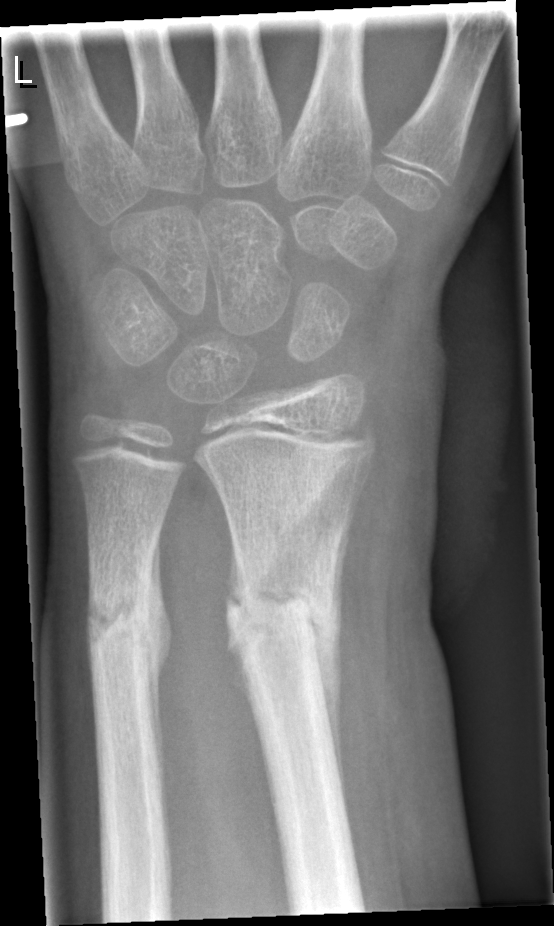 Left wrist radiograph · AP view · follow-up.
fracture: 2 @ (223, 535, 344, 675) (79, 560, 171, 676)
periostealreaction: 3 @ (304, 491, 359, 815), (147, 532, 174, 761), (227, 520, 250, 615)
ao: 23-M/3.1
boneanomaly: 1 @ (258, 443, 368, 610)
osteopenia: present